PA/AP projection, right pediatric wrist radiograph, 9-year-old girl.

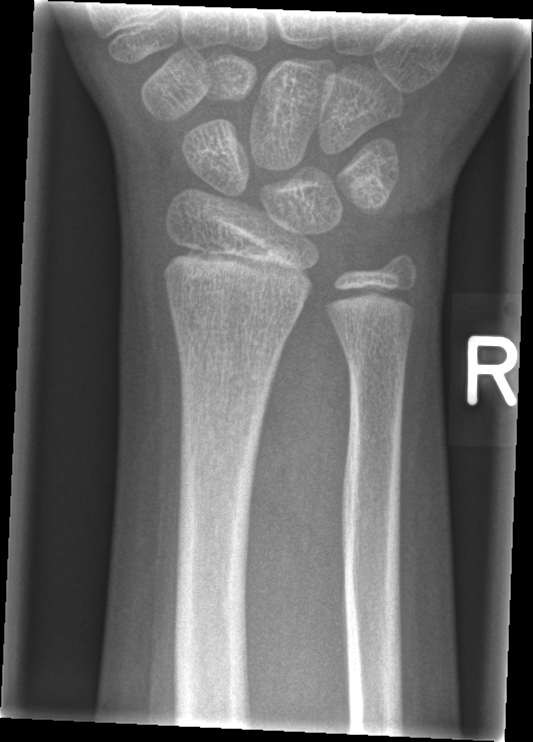   ao: 23r-M/2.1
  fracture: present but not clearly seen in this view